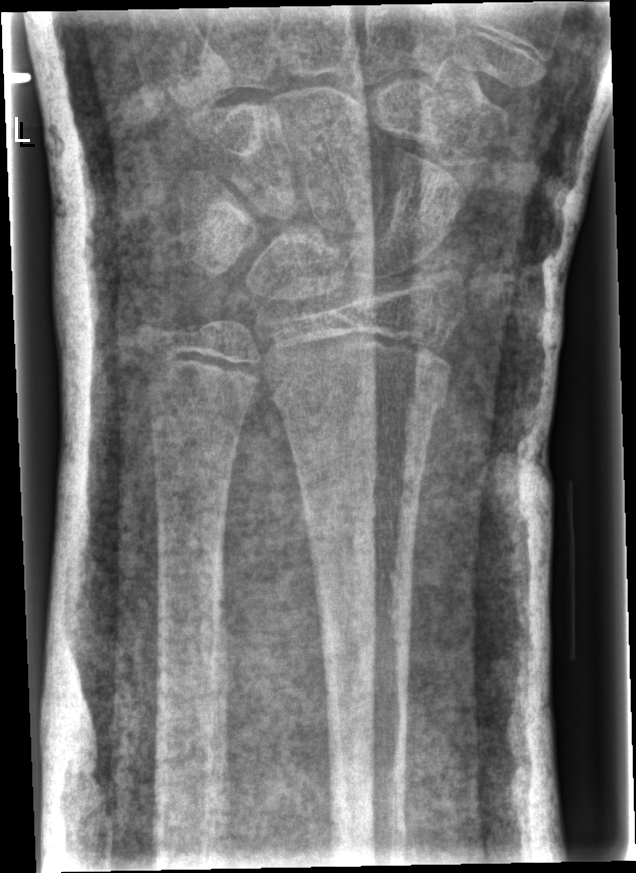 Left wrist radiograph, posteroanterior —
(pixel coordinates, top-left origin, xyxy)
AO classification: 23r-M/2.1
Fx: 1 @ bbox(270, 361, 454, 426)